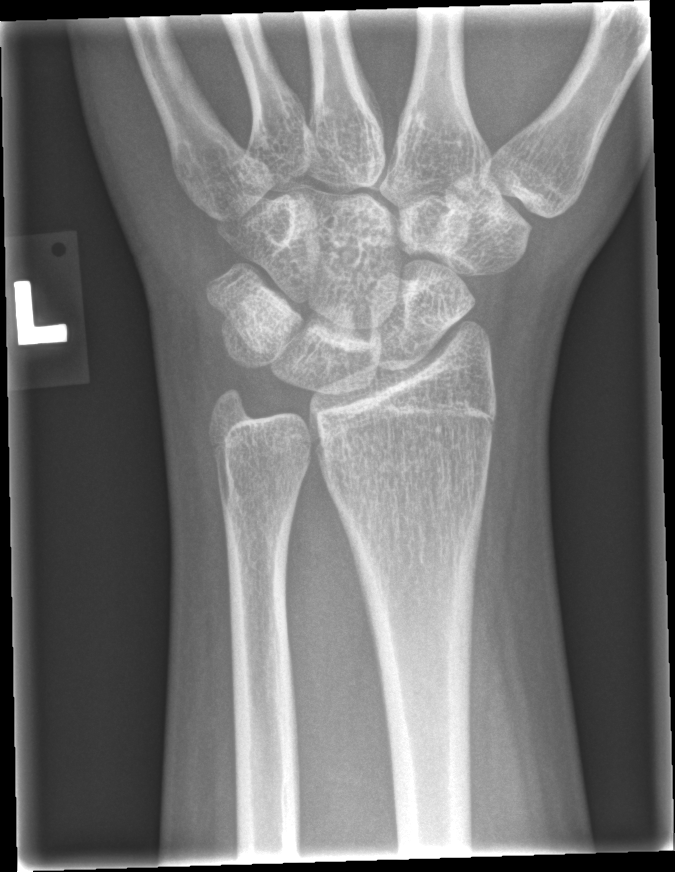

Left wrist radiograph · PA projection · pediatric patient (girl, age 15.6)
FINDINGS: No Fx annotated.